Right wrist plain film, lateral, age 17.4 y, female, presentation radiograph, Siemens, image 67.2 mm wide:

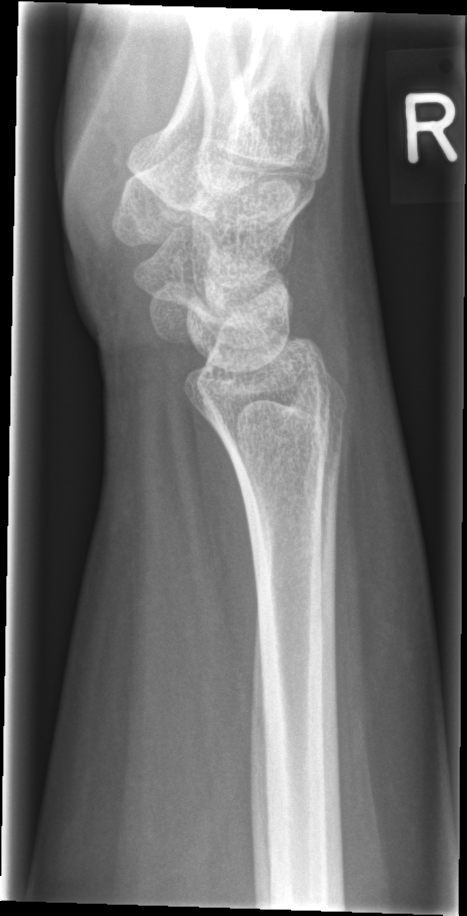
FINDINGS: No fracture bounding box.